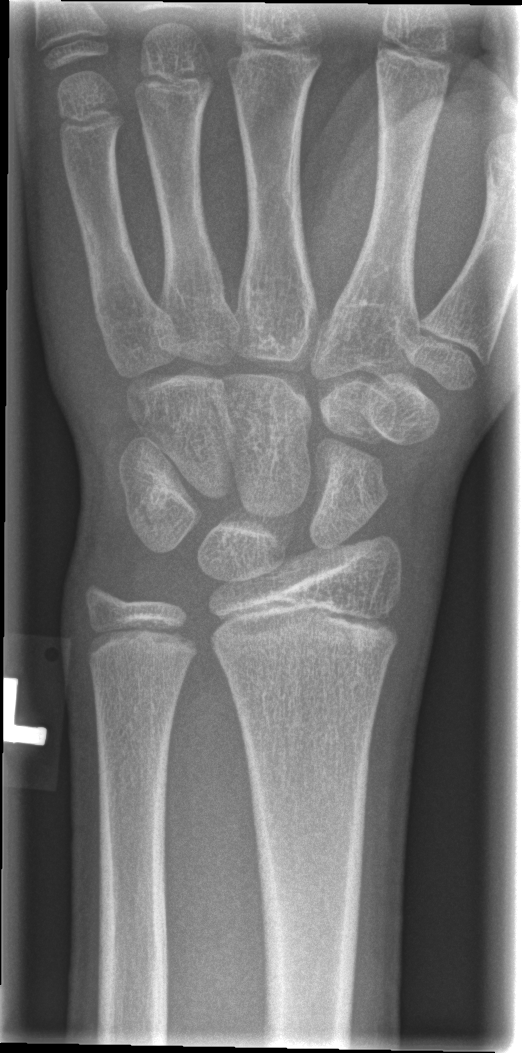

Lt plain radiograph of the wrist, PA projection.
* No fracture labeled.